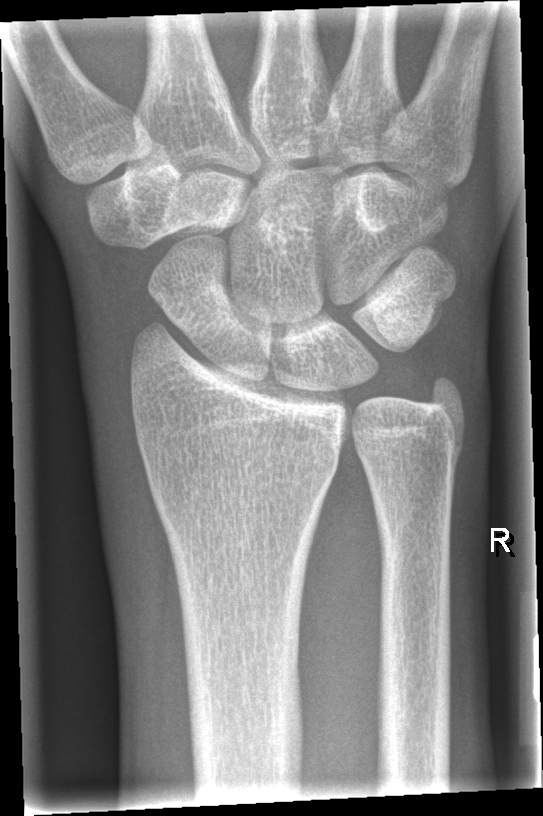
Rt plain radiograph of the wrist | PA view | boy, 17.1 yo | index exam —
No Fx annotated.